Lat view, Lt plain radiograph of the wrist, boy, 5.1 yo, image width 81.5 mm:
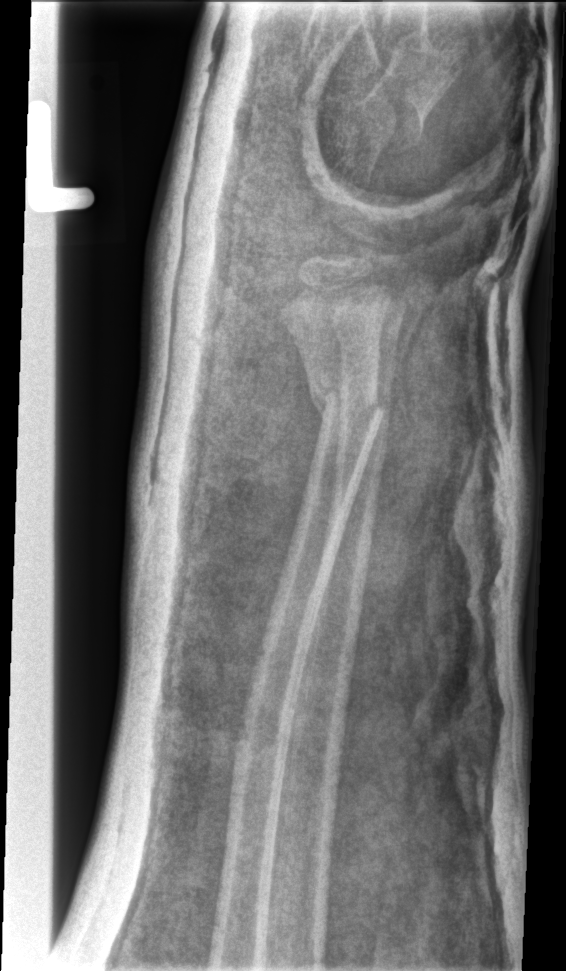

Pixel coordinates, top-left origin, xyxy.
AO/OTA classification: 23r-M/3.1.
Fracture — <301,370>-<396,432>.